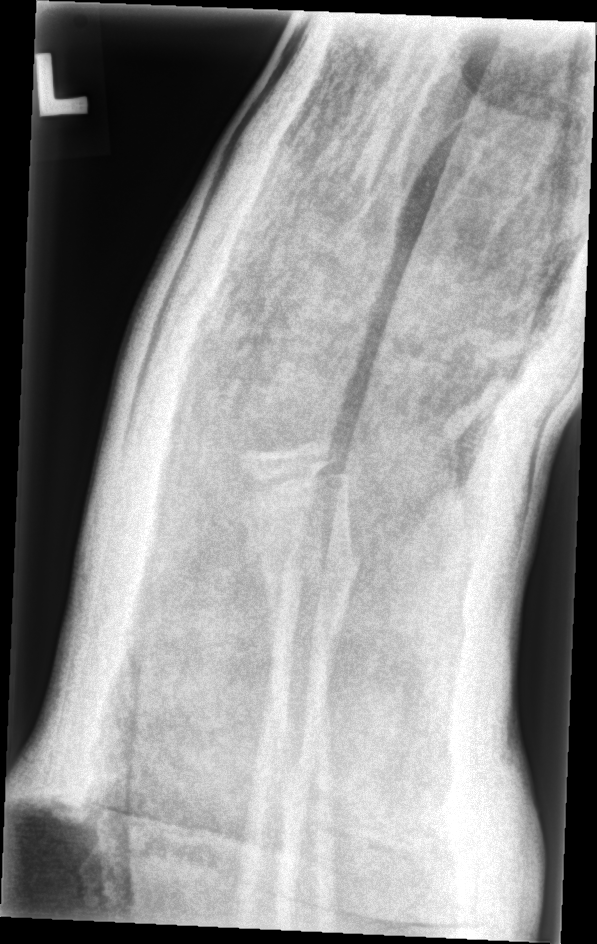 Left wrist XR | lateral view | in cast | detector: Siemens.
Fracture: 1 @ [x1=252, y1=541, x2=365, y2=593]
AO classification: 23r-M/3.1; 23u-M/2.1